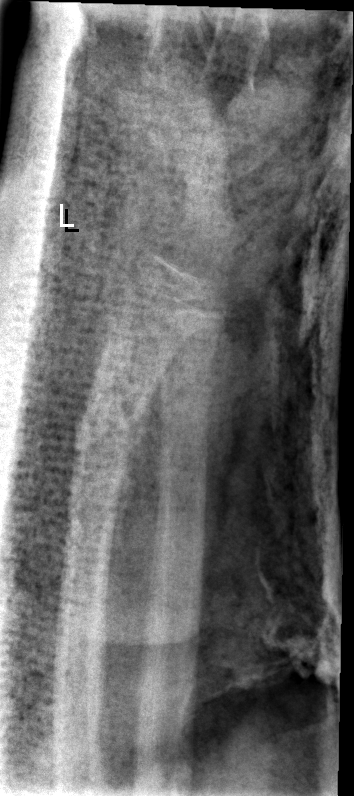
Left wrist X-ray; lateral view; pediatric patient (girl, age 5); in cast; Siemens —
FINDINGS — (coordinates are [x1, y1, x2, y2] in image pixels) Fracture: (left=66, top=386, right=153, bottom=471).